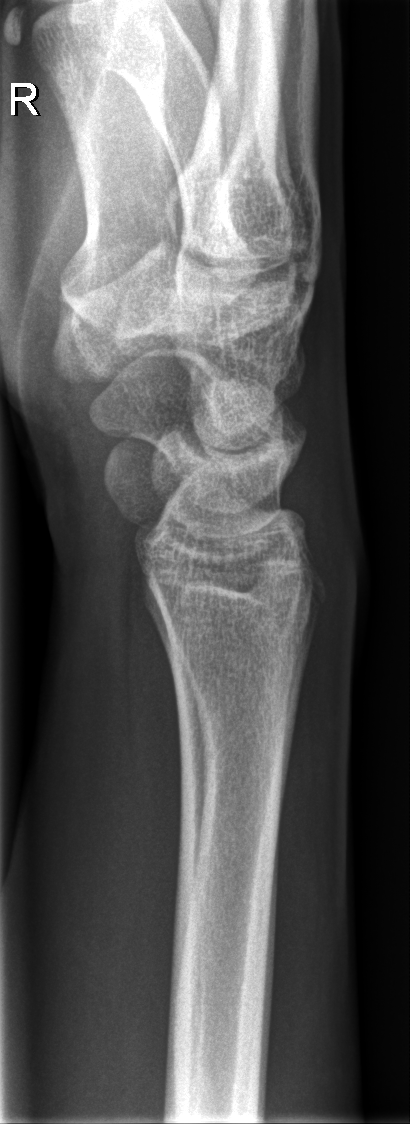

R plain radiograph of the wrist | lat view | boy, 17.8 yo —
FINDINGS — Fx: none.